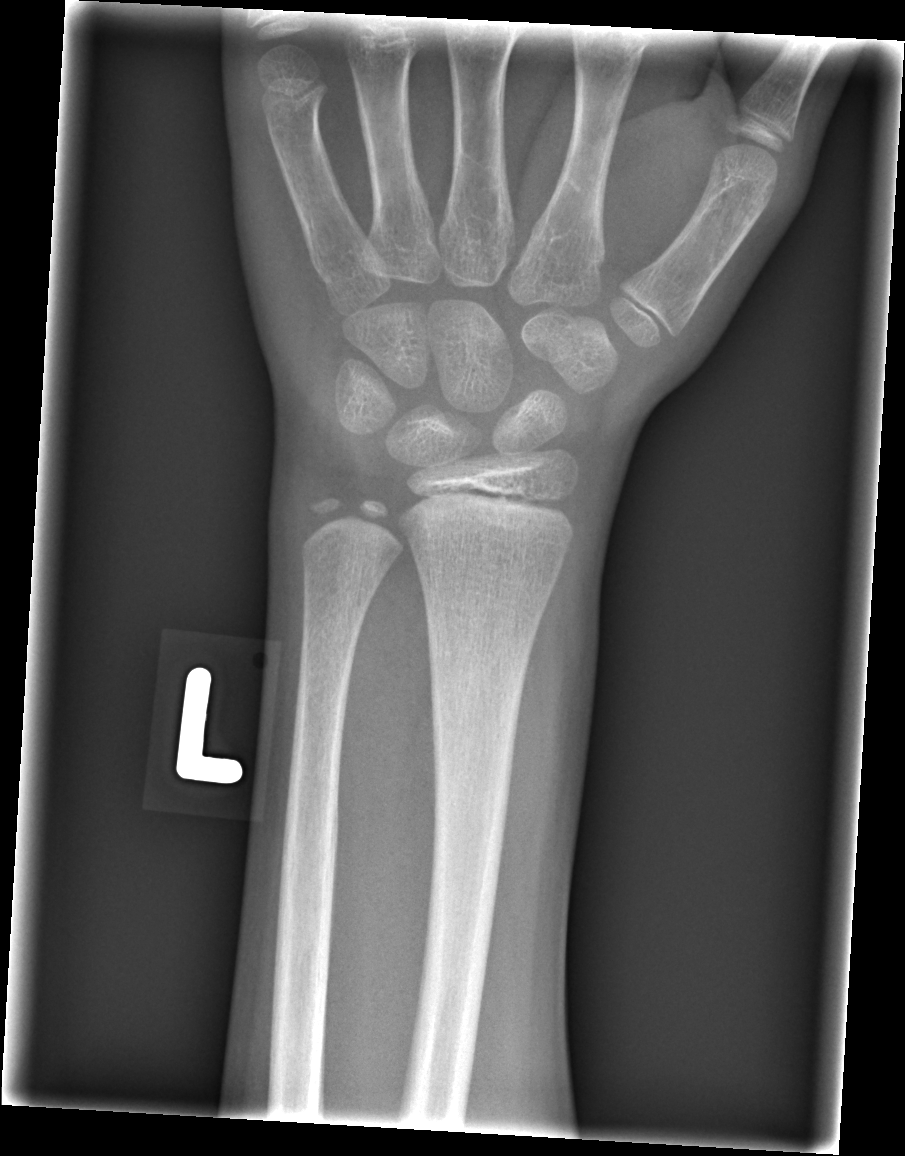
Left wrist plain radiograph of the wrist | AP view | 905 by 1156 pixels —
fracture = none labeled